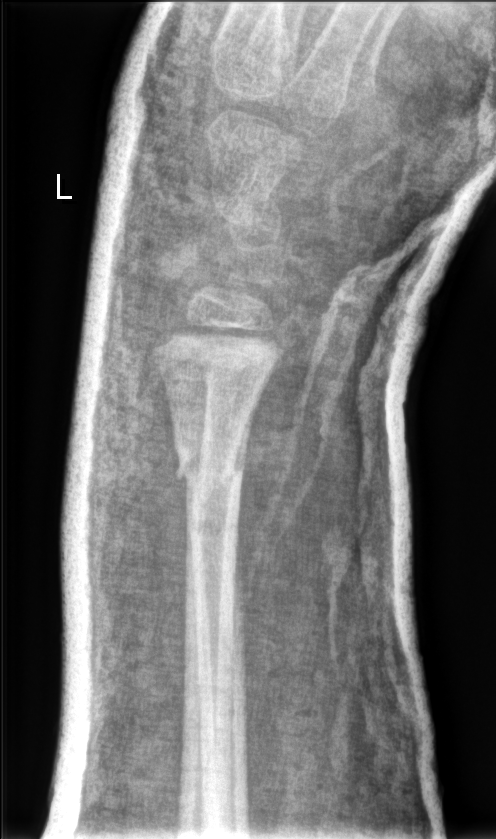
Lat | left pediatric wrist radiograph | 7.2y M | imaged through cast | 496 by 839 pixels
FINDINGS — (pixel coordinates, top-left origin, xyxy) Two bone fractures at <174,444>-<249,492>; <182,507>-<243,553>.